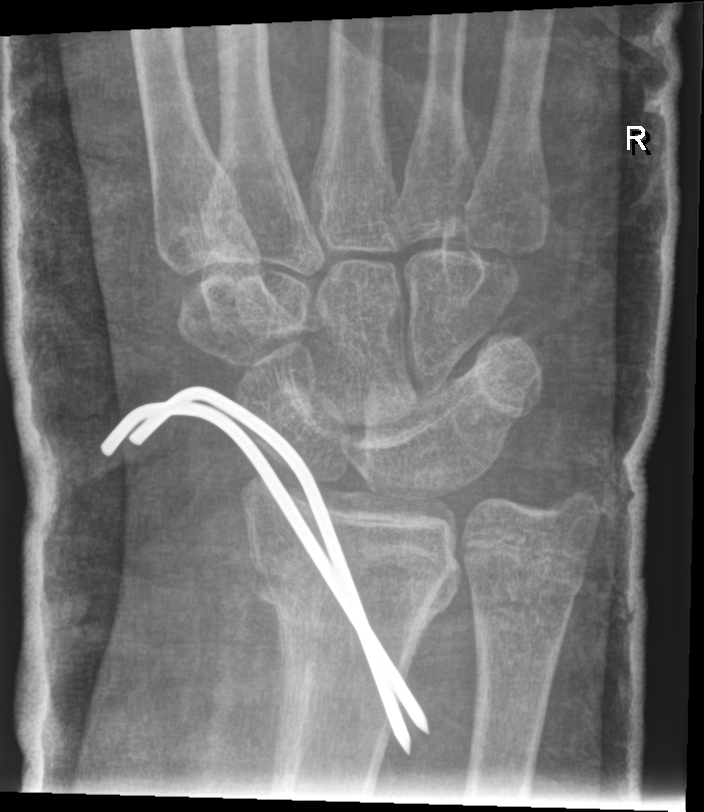
AP · right wrist XR · image 101.4 mm wide —
metal = (left=98, top=383, right=436, bottom=759)
Fx = 1 @ (left=241, top=539, right=467, bottom=643)